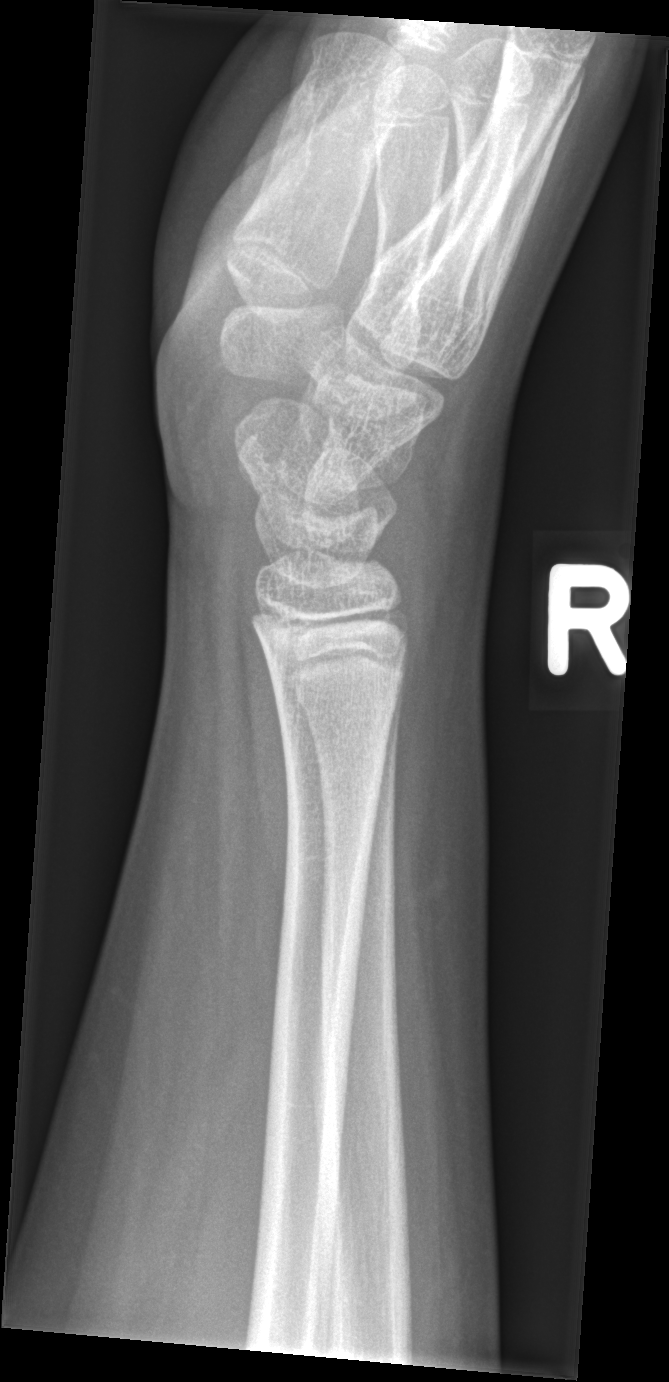

Rt wrist X-ray; lat projection; age 11.2 y, boy; 669x1382:
Fracture: none labeled.